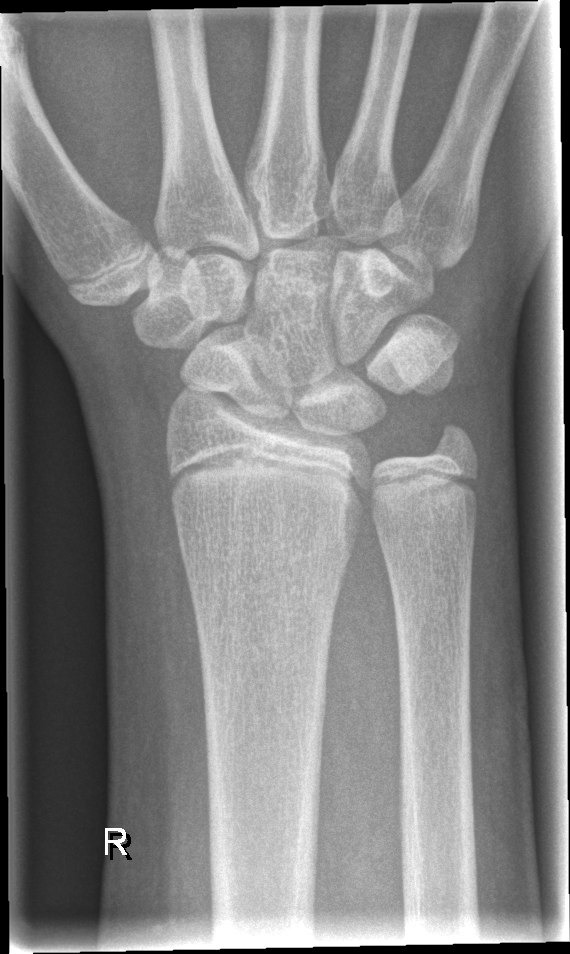
Rt wrist plain film · PA · findings marked uncertain by the reading radiologist · acquired on Siemens
• Fx: none.